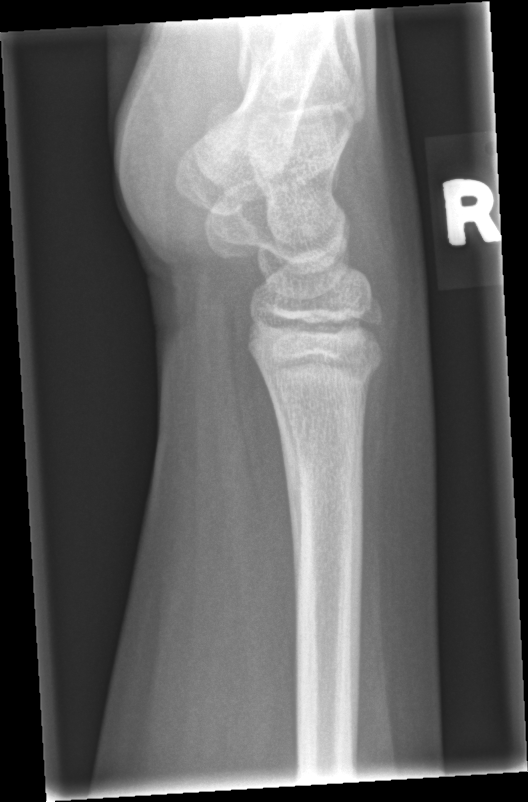 Rt wrist X-ray; lateral projection; 10.1-year-old female; presentation radiograph.
One fracture at (262, 347, 390, 410).